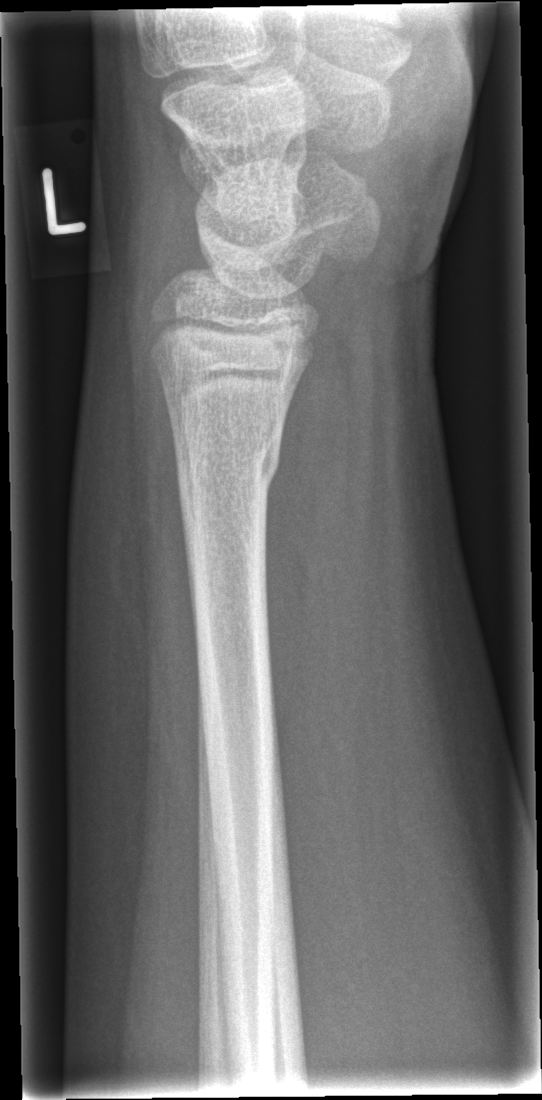

Lat projection | left wrist plain radiograph of the wrist | image width 78.0 mm:
Fracture identified at (left=172, top=439, right=283, bottom=502).
AO/OTA classification: 23r-M/2.1.